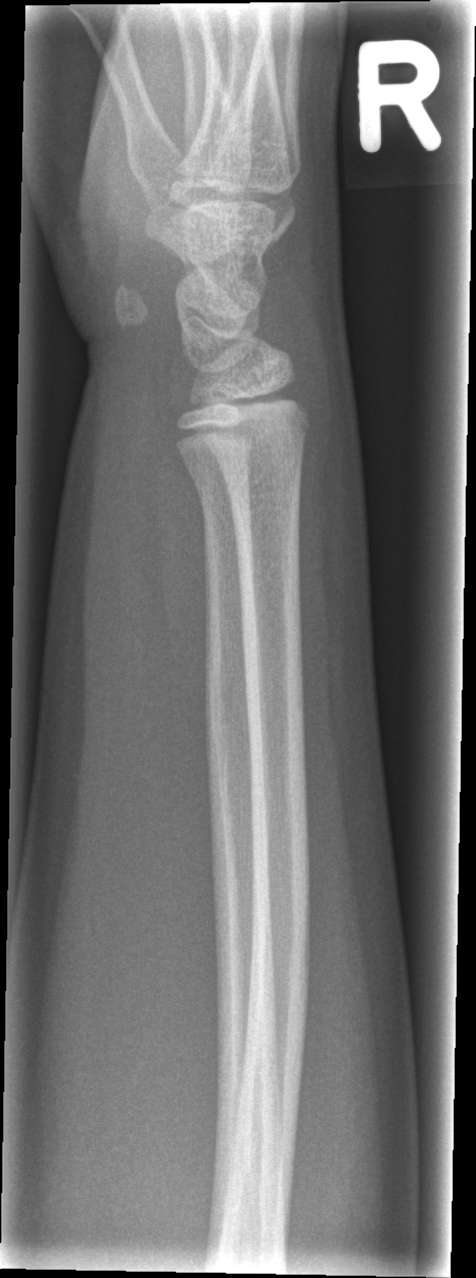

Right wrist plain radiograph of the wrist; lat projection; 8.9-year-old female; Siemens
• Fracture: none labeled.